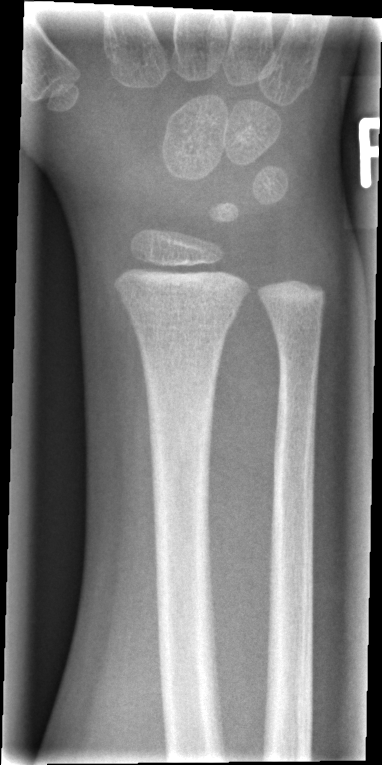
PA/AP projection; right pediatric wrist radiograph; age 4.4 y, female; presentation radiograph; Siemens
Fracture — bbox(124, 299, 240, 334). AO/OTA classification: 23r-M/2.1.